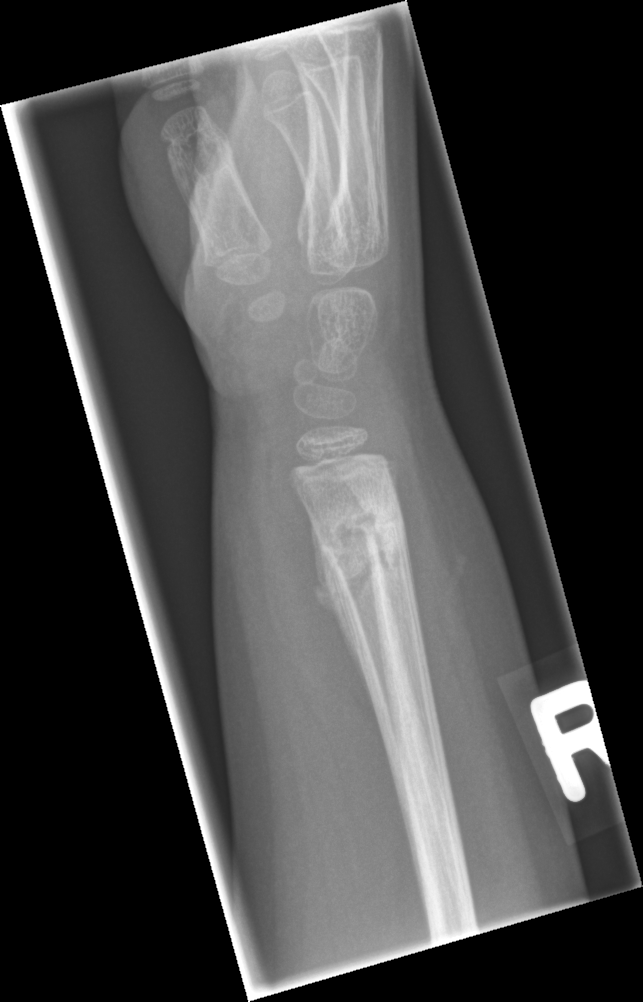 Lateral projection; wrist plain film; pediatric patient (female, age 4.6); 643x1002 —
Fracture classified AO/OTA 23-M/3.1.
One periosteal reaction at [308, 513, 380, 725].
Fracture — [314, 495, 411, 613].